L wrist plain film, posteroanterior projection, male, 15.8 yo, subsequent exam, 623 by 1314 pixels
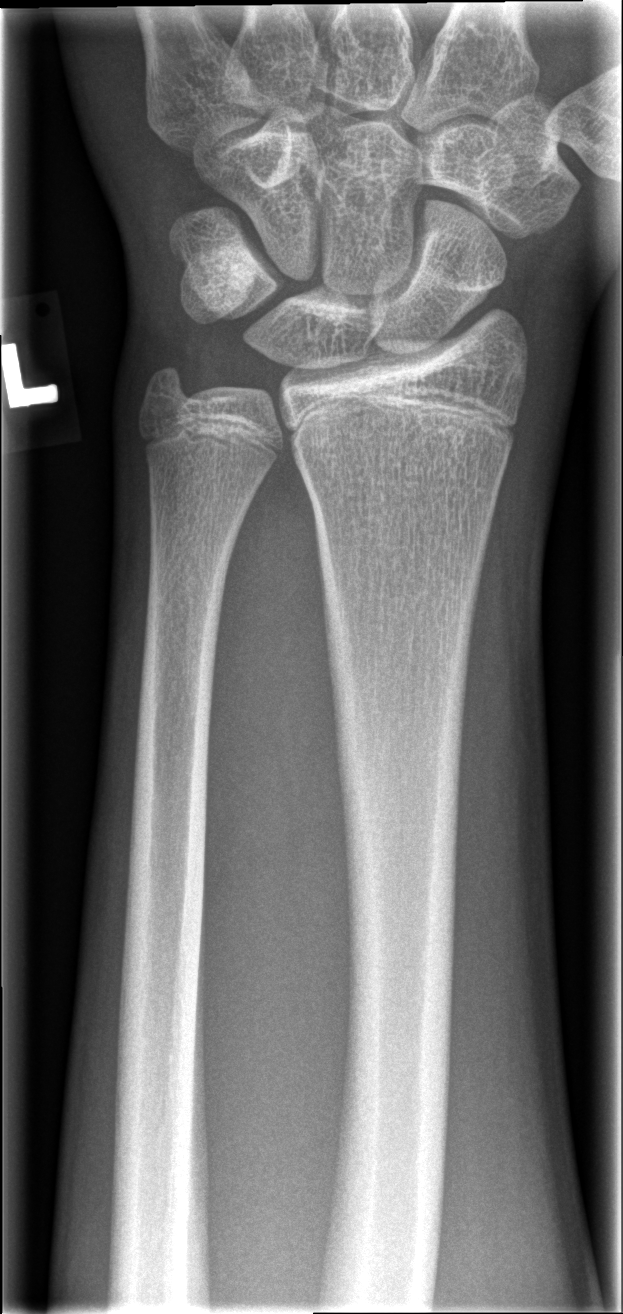   ao: 23r-M/2.1
  fracture: present but not clearly seen in this view